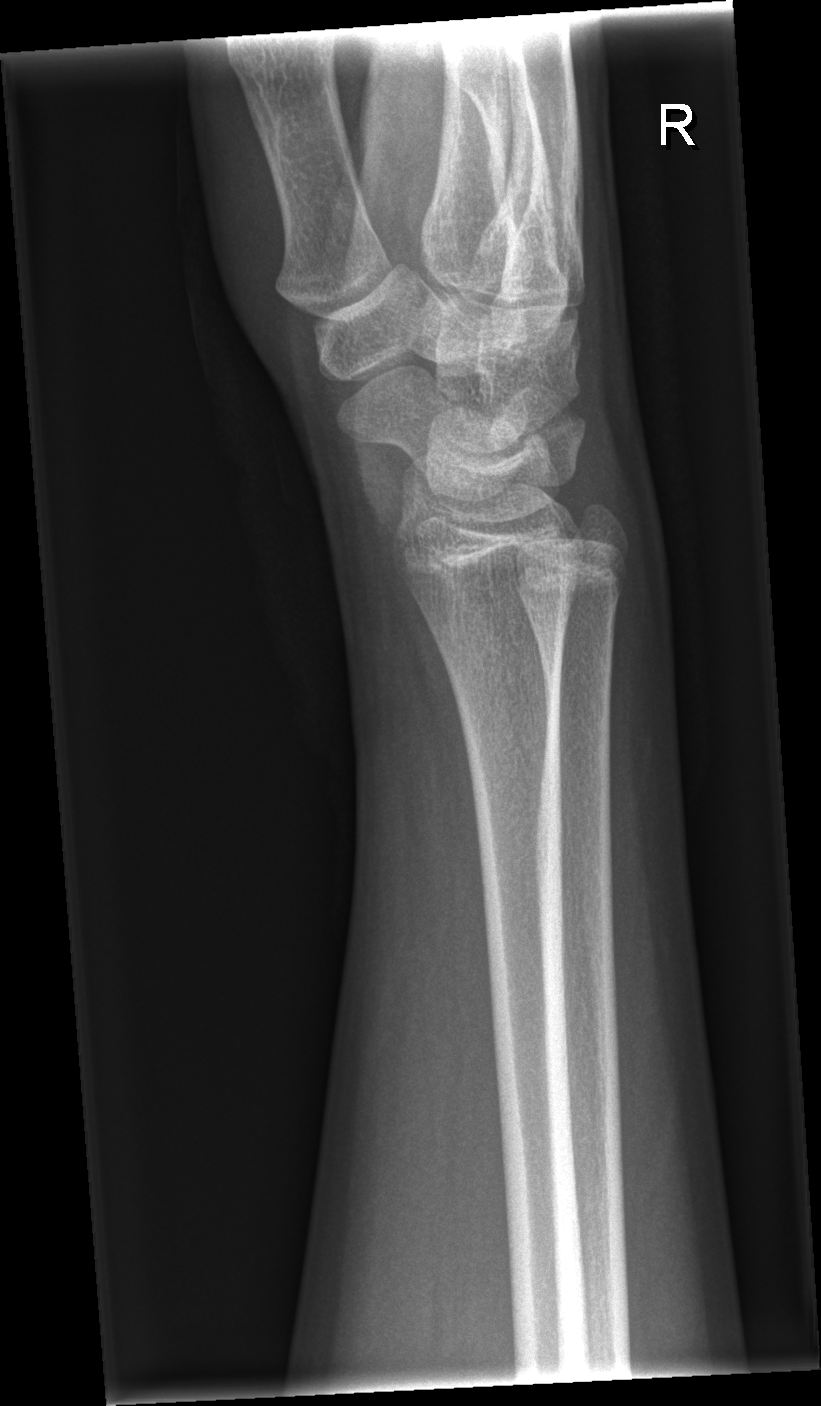

Right wrist pediatric wrist radiograph · lateral view · pediatric patient (girl, age 14.8) · presentation radiograph:
Findings: No fracture bounding box.